Right wrist X-ray | PA view:
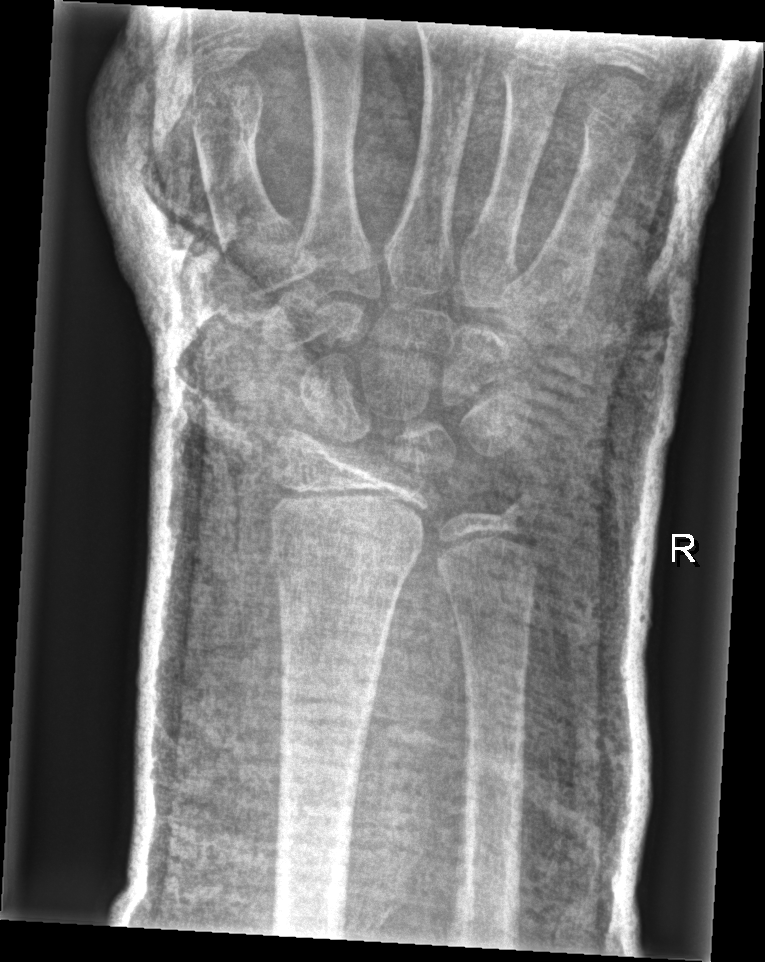 AO/OTA classification: 23r-M/3.1. Fx: 263 535 423 597.